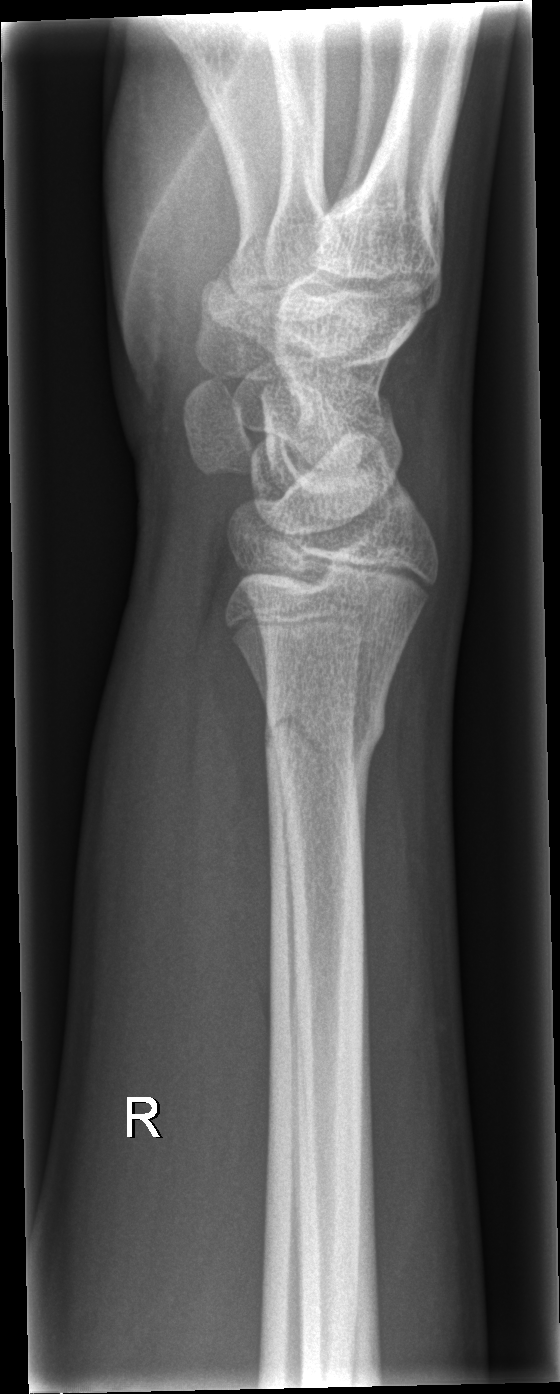
Right wrist plain radiograph of the wrist | lateral projection:
(bounding boxes in image-pixel xyxy)
Fracture: (left=257, top=686, right=390, bottom=778)